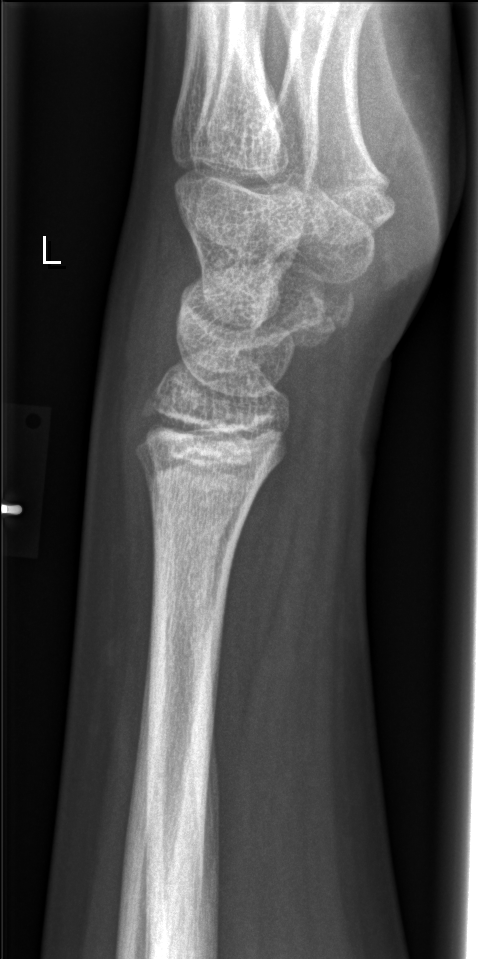 Lt wrist plain film; lat view; pediatric patient (boy, age 12.3):
Fracture present, but no bounding box because it is not clearly seen in this view.